PA view, Lt plain radiograph of the wrist, age 16.6 y, girl, acquired on Siemens, image width 91.2 mm, 633x826 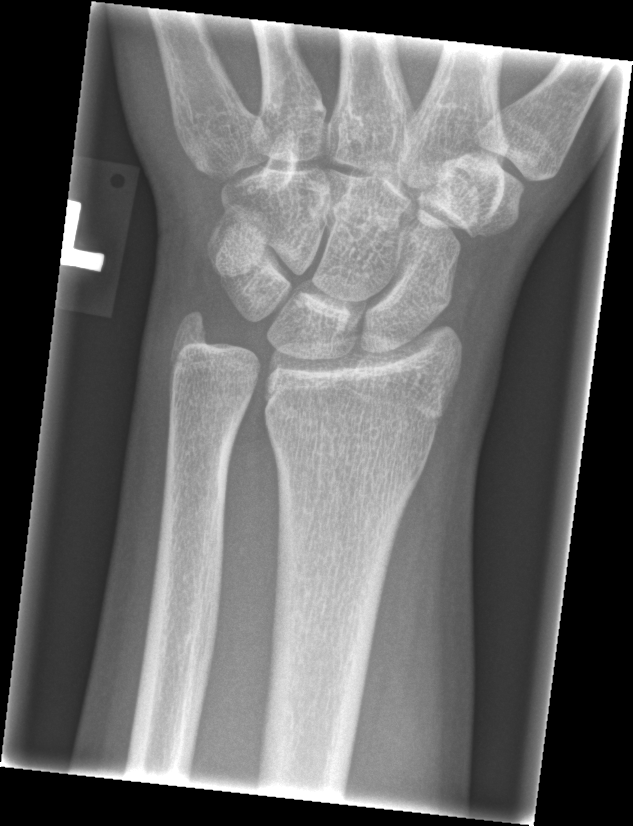
Fx: none.